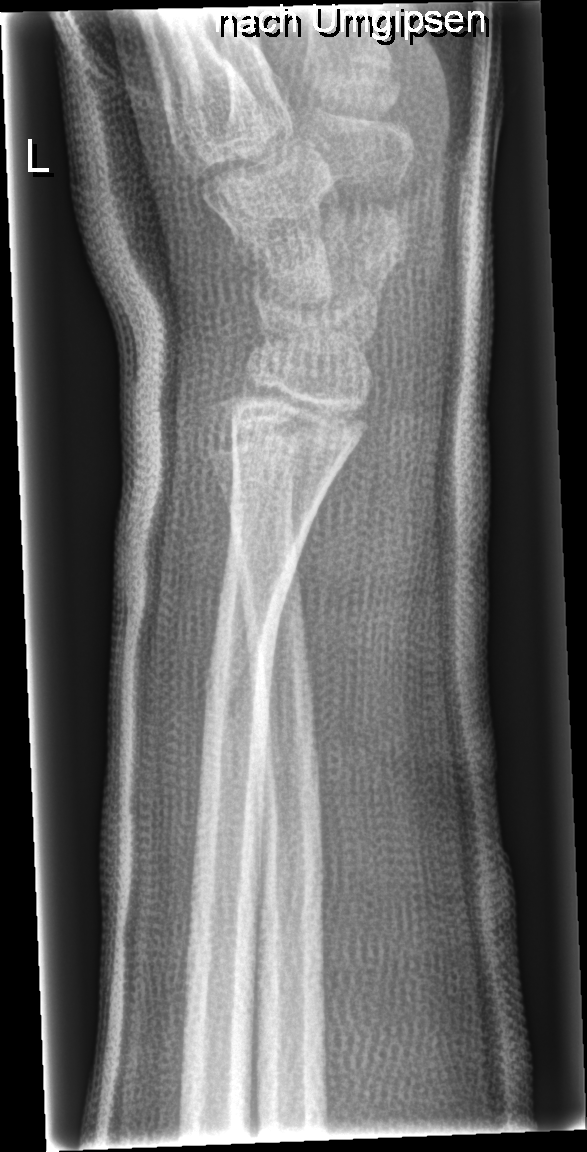 Lat projection, left wrist plain radiograph of the wrist, 13.9-year-old boy, cast in situ —
- Bounding boxes in image-pixel xyxy.
- Fracture identified at (left=197, top=549, right=299, bottom=726).